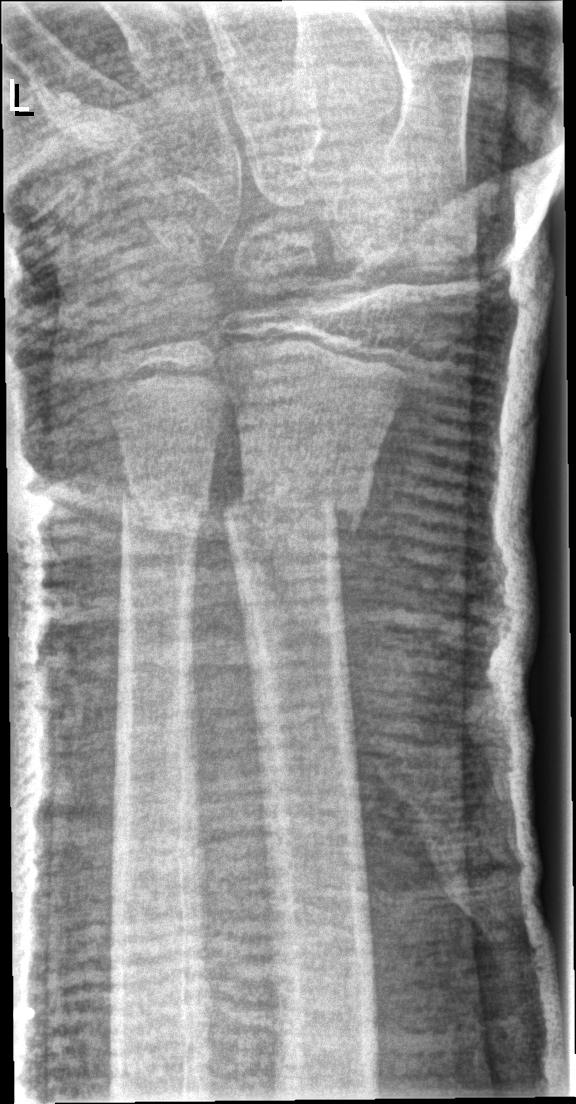 Posteroanterior projection | Lt plain radiograph of the wrist | boy, 11.4 yo | imaged through cast.
FINDINGS: (boxes as x1,y1,x2,y2 (top-left / bottom-right, pixel units)) Fracture: <221,475>-<373,551>, <112,475>-<213,537>.